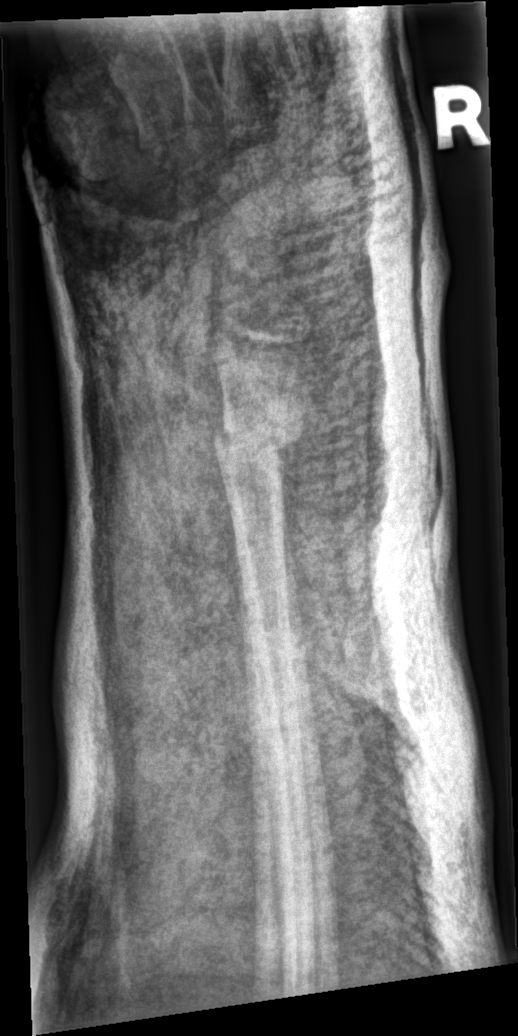
Lat projection · R wrist X-ray —
Coordinates are [x1, y1, x2, y2] in image pixels. AO code 23r-M/3.1; 23u-M/2.1. One fracture at [208, 407, 308, 494].